L wrist X-ray; lat; acquired on Siemens 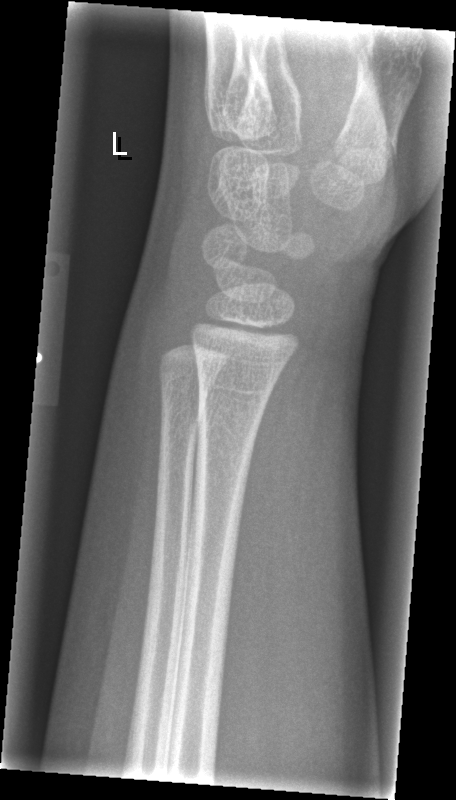
Findings: No fracture annotation.